PA; R wrist radiograph; presentation radiograph —
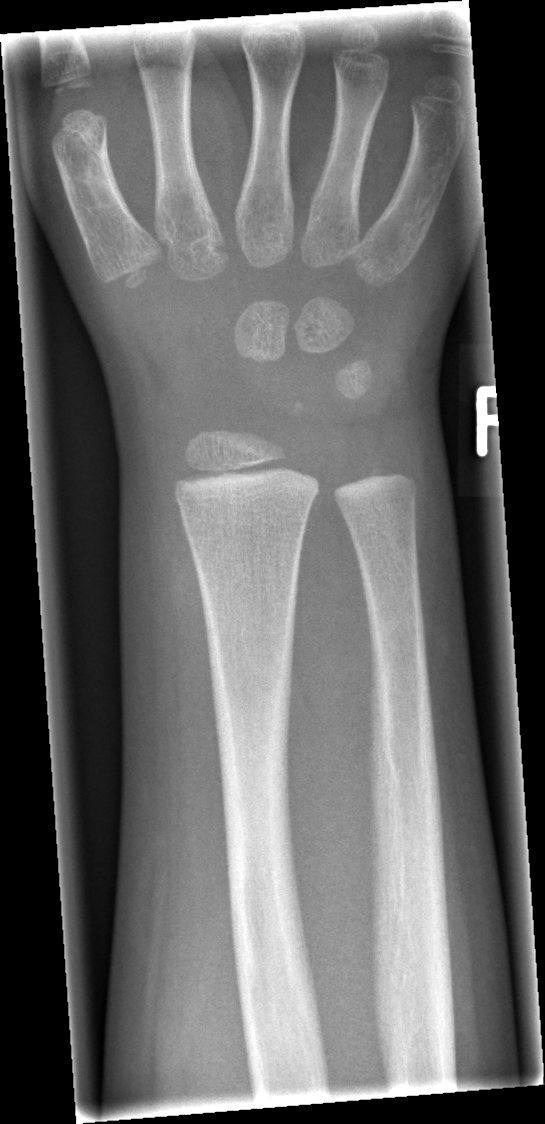 FINDINGS: No fracture annotation.